Right wrist plain film; lateral:
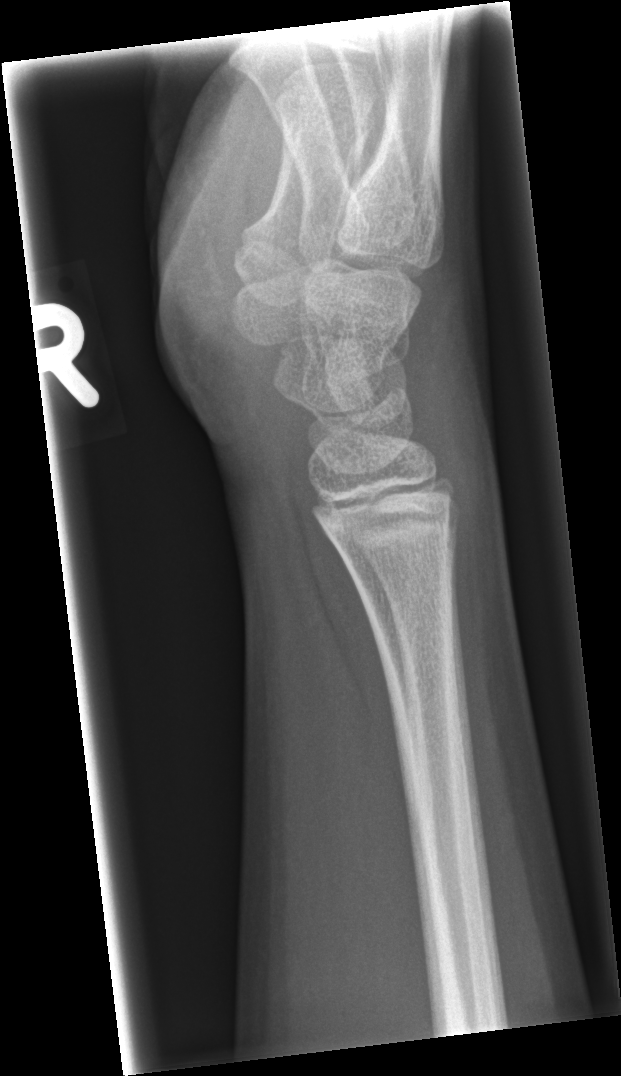 {
  "fracture": "none labeled"
}